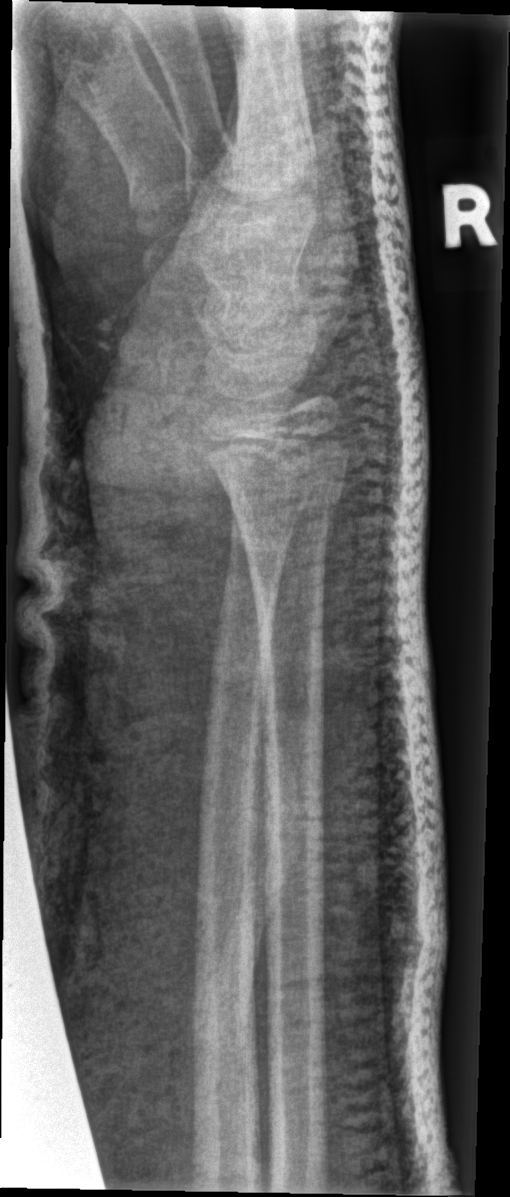

Lat projection; R plain radiograph of the wrist
* Coordinates are [x1, y1, x2, y2] in image pixels.
* Bone fracture: 202 431 357 533.